L wrist XR, AP projection, imaged through cast

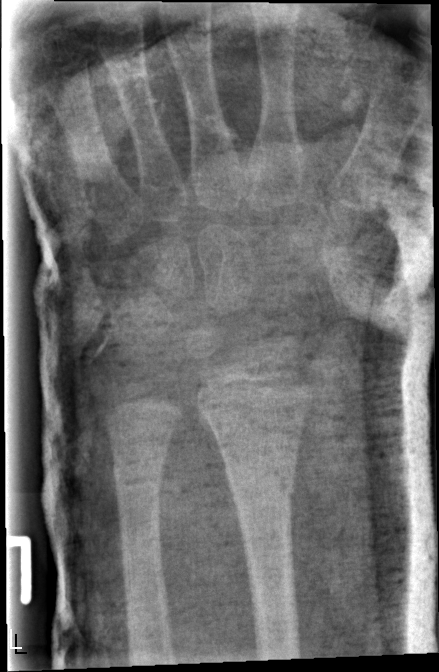 Findings: Fractures — (223, 454, 298, 506), (111, 458, 167, 493).